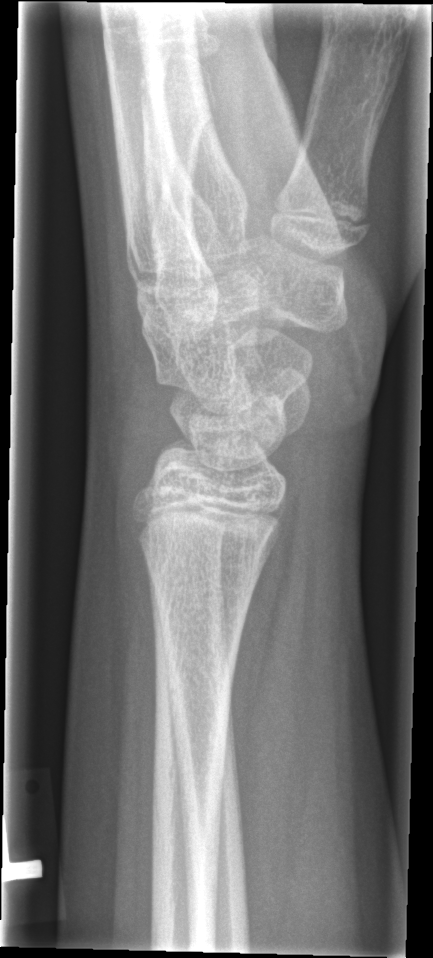 Lateral projection | left wrist XR.
* No Fx annotated.